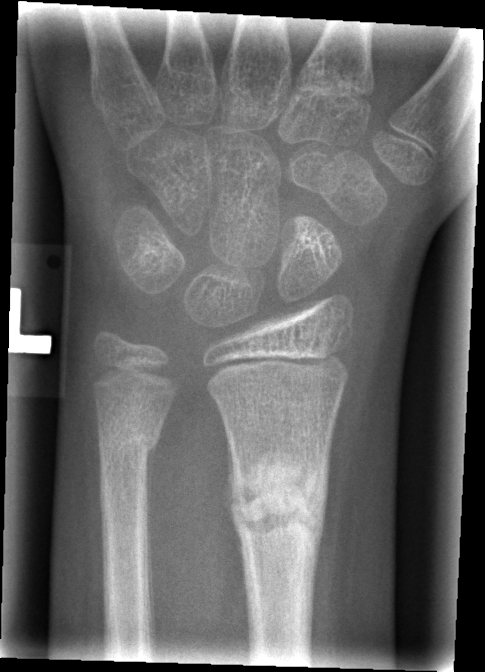 Posteroanterior projection, Lt wrist XR.
- Bounding boxes in image-pixel xyxy.
- Periosteal reaction: <219,427>-<247,581>, <311,424>-<333,608>, <145,438>-<159,544>.
- AO code 23r-M/3.1; 23u-M/2.1.
- Osteopenia.
- Fx identified at <227,448>-<330,553>; <95,424>-<163,461>.